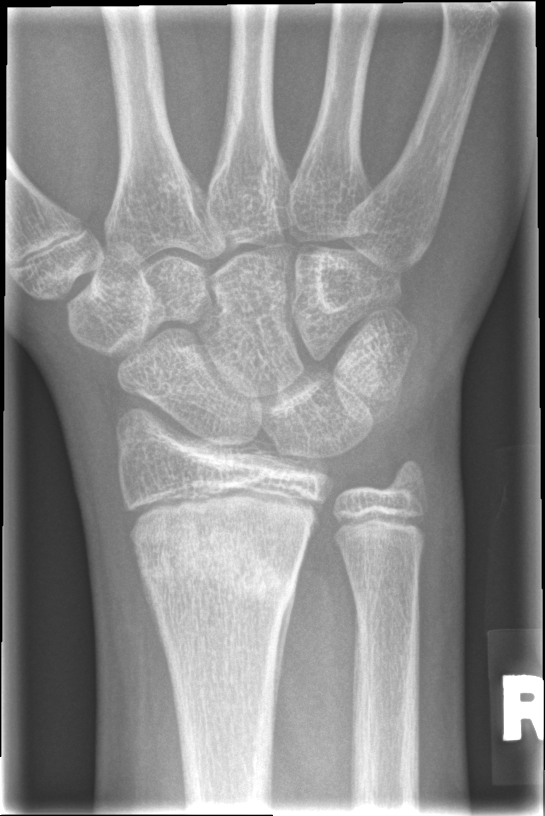

Rt pediatric wrist radiograph, PA view, age 14.1 y, boy:
* Coordinates are [x1, y1, x2, y2] in image pixels.
* AO/OTA classification: 23r-M/2.1.
* Fx — <133,519>-<300,611>.
* Periosteal thickening identified at <271,542>-<307,787>.